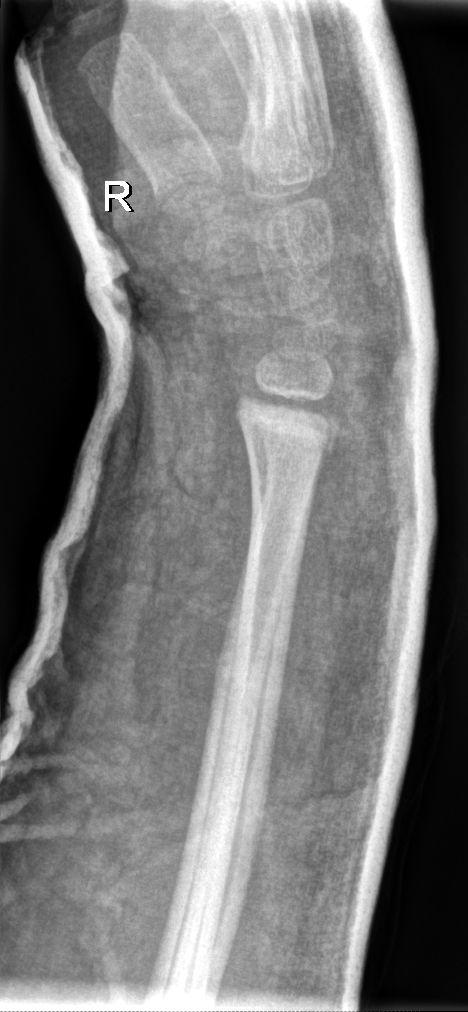
R wrist XR | lateral | cast present | 468 by 1012 pixels:
{"_coords": "boxes as x1,y1,x2,y2 (top-left / bottom-right, pixel units)", "fracture": "230 391 344 468", "ao": "23r-E/2.1"}